PA projection · L plain radiograph of the wrist · index exam

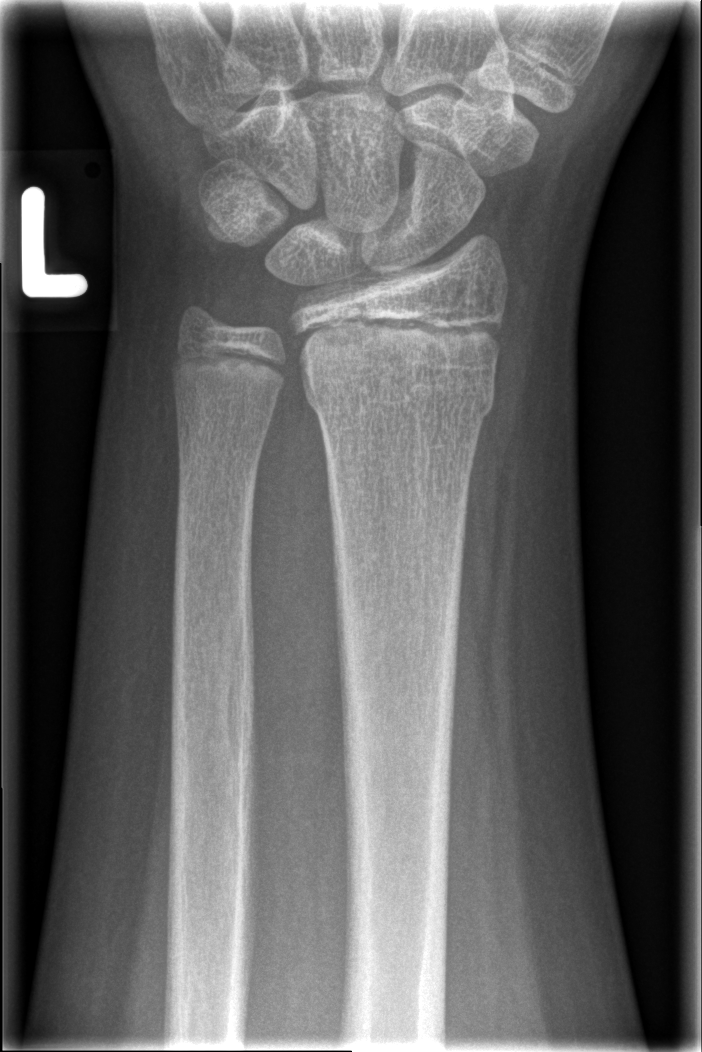

bone fracture: 1 @ bbox(304, 345, 502, 429)